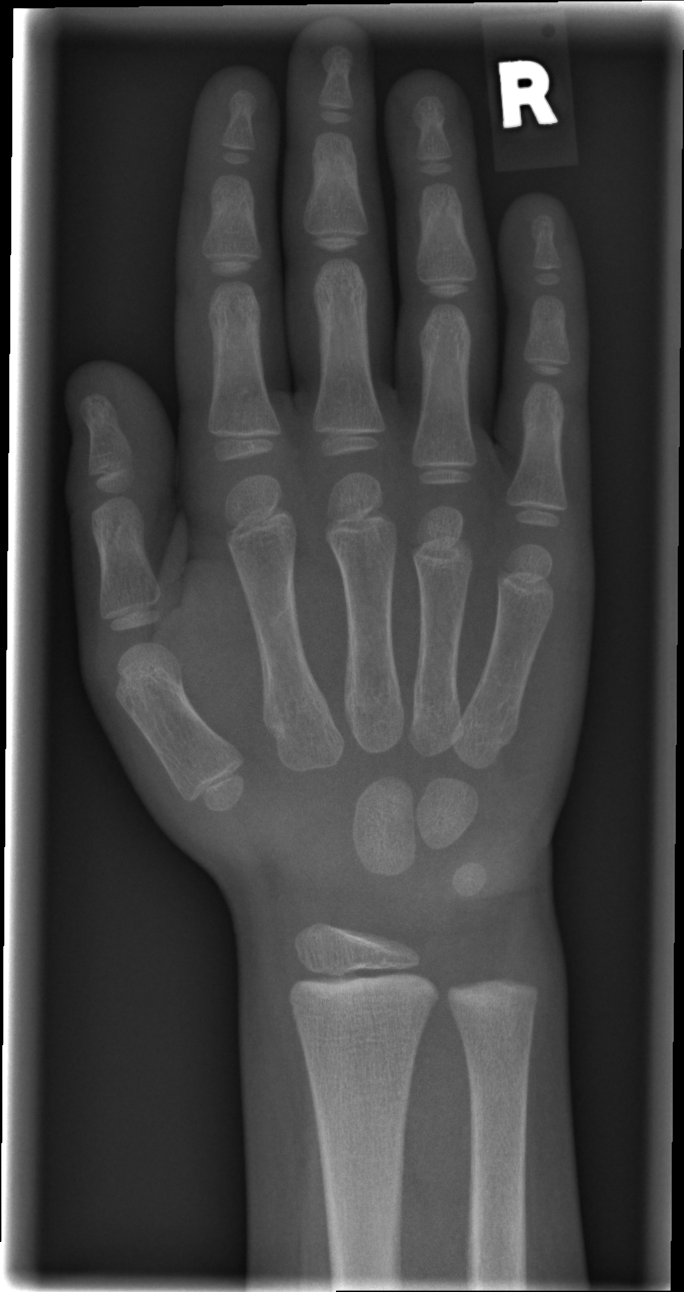
R wrist XR | posteroanterior projection | 5.8y M:
No Fx annotated.